R wrist radiograph · oblique view · 10.5-year-old male
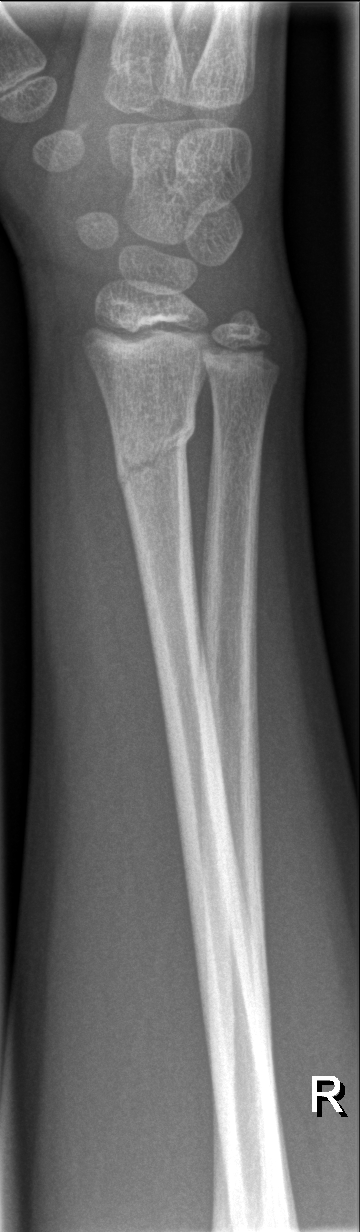 AO code 23r-M/3.1. Fracture — bbox(105, 407, 200, 496).